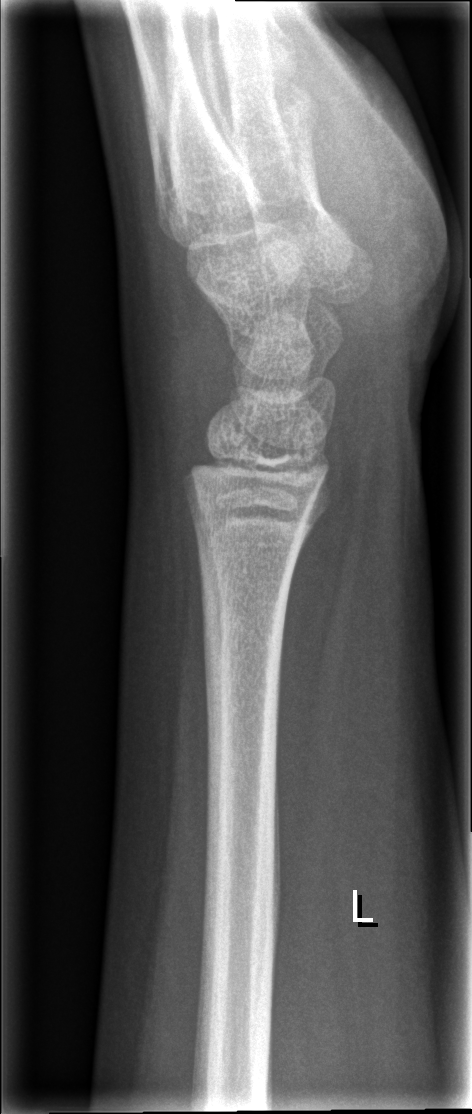
Lt wrist radiograph | lat view | acquired on Siemens:
FINDINGS: No fracture annotation.